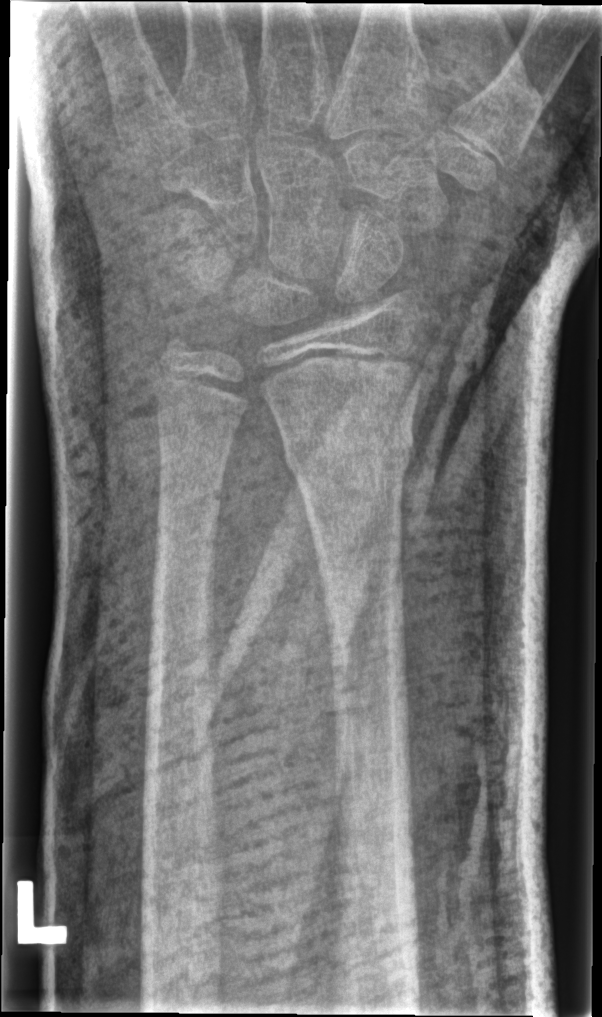

PA/AP projection; L pediatric wrist radiograph; subsequent exam; cast in situ
• Two fractures at [x1=279, y1=408, x2=415, y2=498]; [x1=152, y1=324, x2=203, y2=373].